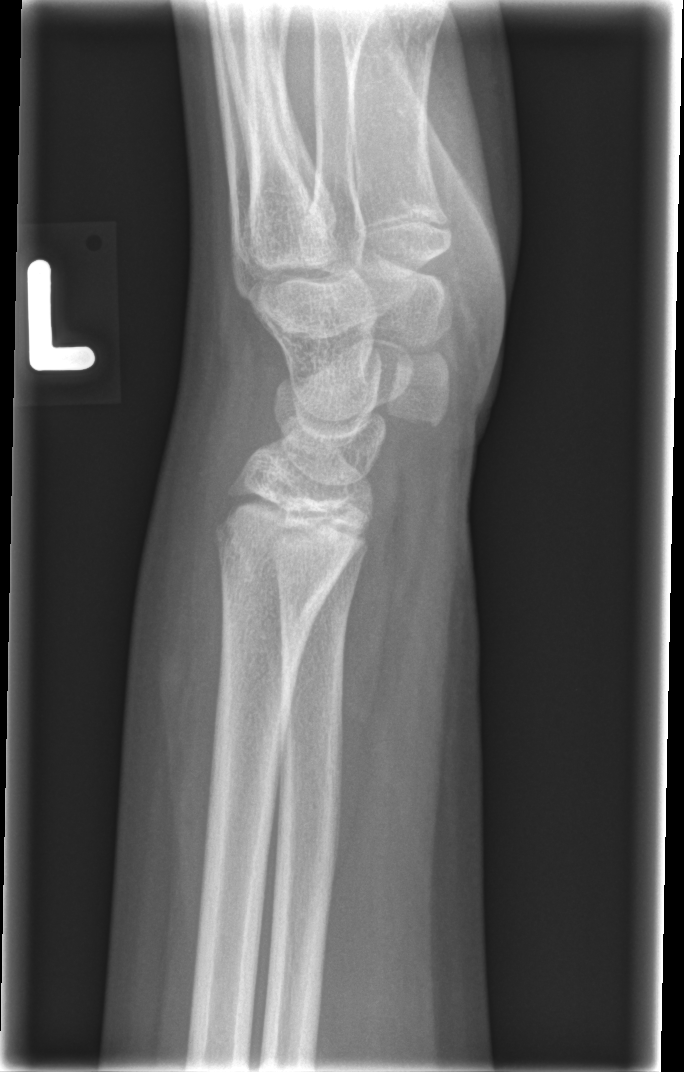 Lat view, left wrist pediatric wrist radiograph, 11.5-year-old girl
Pixel coordinates, top-left origin, xyxy.
AO code 23r-E/2.1.
One soft-tissue finding at (119, 323, 268, 901).
Fracture present, but no bounding box because it is not clearly seen in this view.